PA/AP view | Rt pediatric wrist radiograph.

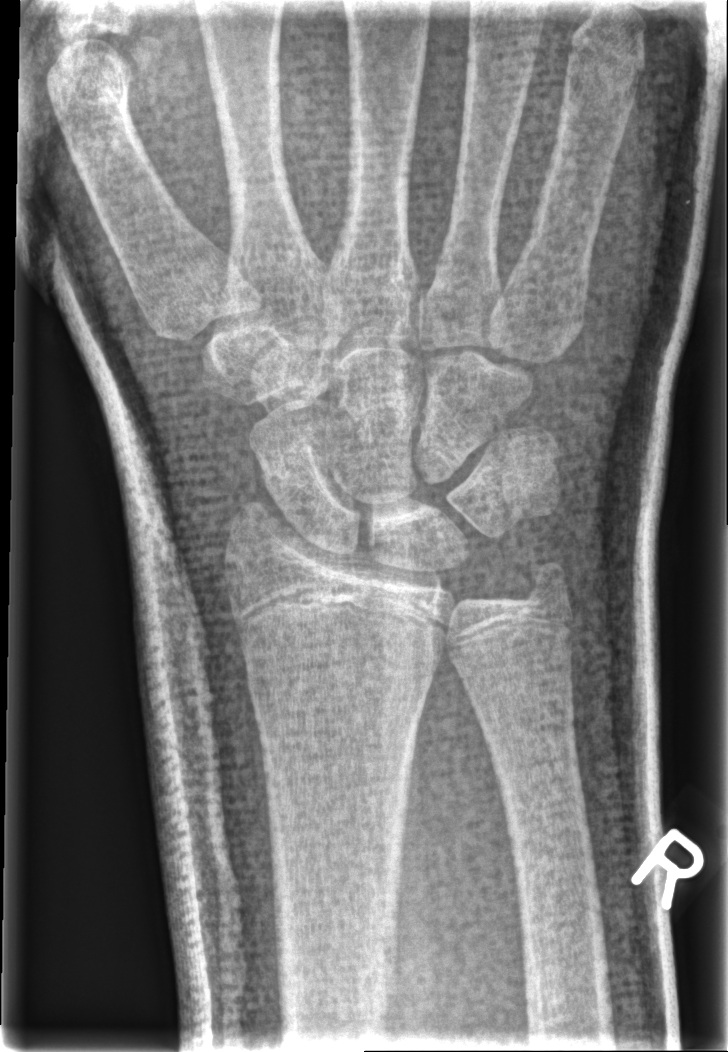
  # bounding boxes in image-pixel xyxy
  fracture: 1 @ bbox(256, 436, 345, 497)
  ao: 72B(b)